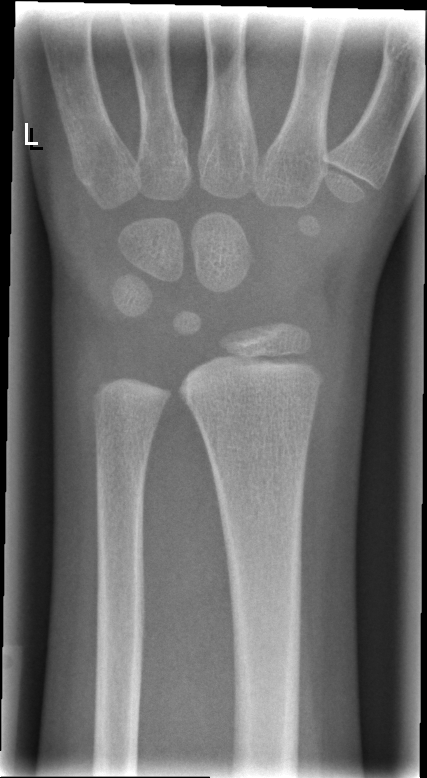

L pediatric wrist radiograph, posteroanterior, 6.2-year-old girl, initial study
Q: Fracture present?
A: Fx: present but not clearly seen in this view